Left wrist plain film; AP view; boy, 13.1 yo. 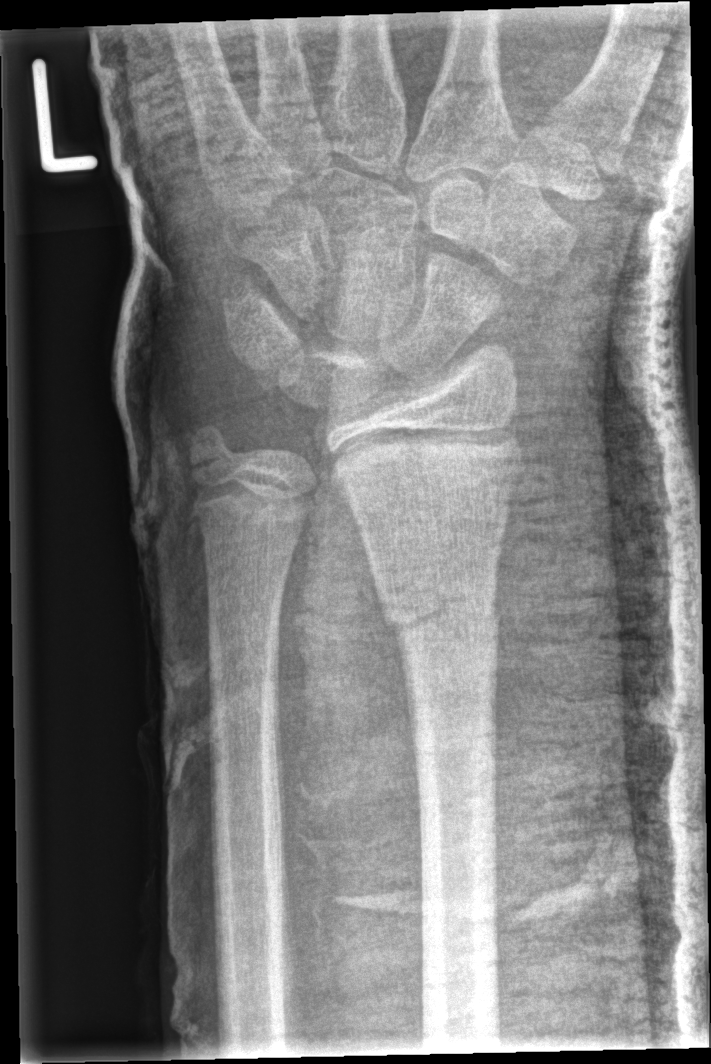

Q: Fracture present?
A: Fracture identified at bbox(378, 574, 504, 671); bbox(182, 420, 248, 487)
Q: AO code?
A: AO code 23r-M/3.1; 23u-E/7